AP projection; Lt plain radiograph of the wrist; 8.3-year-old girl; subsequent exam; image 81.6 mm wide:

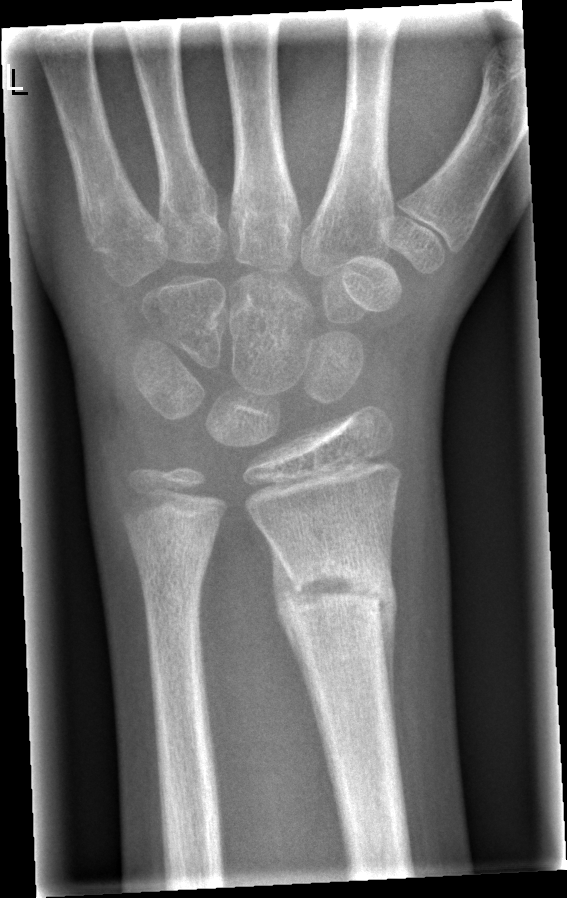
AO code 23r-M/3.1; 23u-M/2.1. Osteopenia. Two periosteal new bone at <268,537>-<341,822>; <376,556>-<404,795>. Fracture identified at <269,556>-<404,638>, <127,519>-<219,573>.